PA projection · L wrist X-ray · image size 547x996

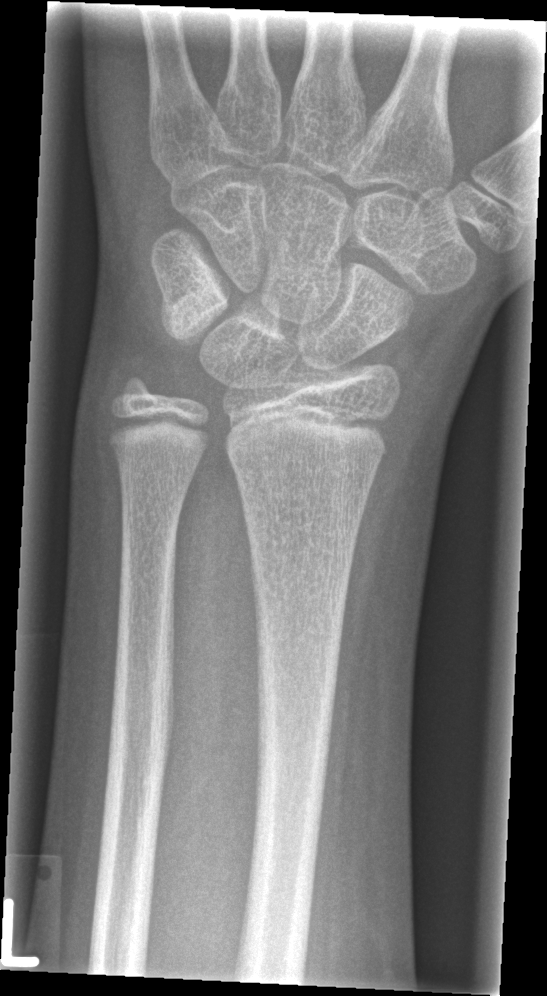

* No fracture bounding box.